Right plain radiograph of the wrist | frontal view | 10y F | image 71.4 mm wide —

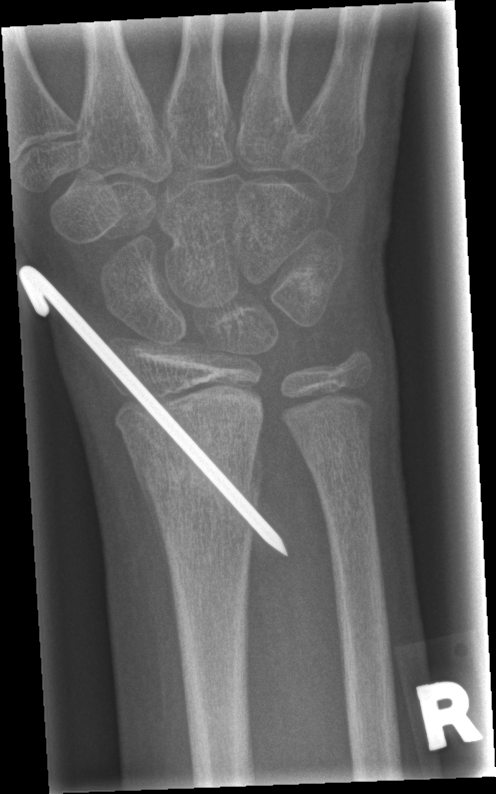
* Coordinates are [x1, y1, x2, y2] in image pixels.
* Periosteal thickening — 121,427,178,632; 249,434,262,496.
* AO/OTA classification: 23r-M/3.1.
* Bone fracture: 133,440,266,507.
* Metal: 16,261,292,561.